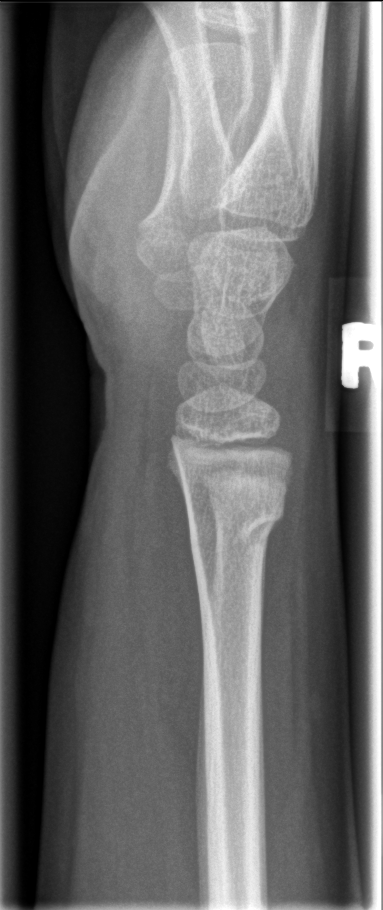 Lateral projection | Rt wrist XR | 10-year-old male | index exam | 383 by 910 pixels
AO classification: 23r-M/2.1
Bone fracture: 1 @ [x1=185, y1=494, x2=287, y2=558]
Pronator sign: 1 @ [x1=131, y1=409, x2=206, y2=820]